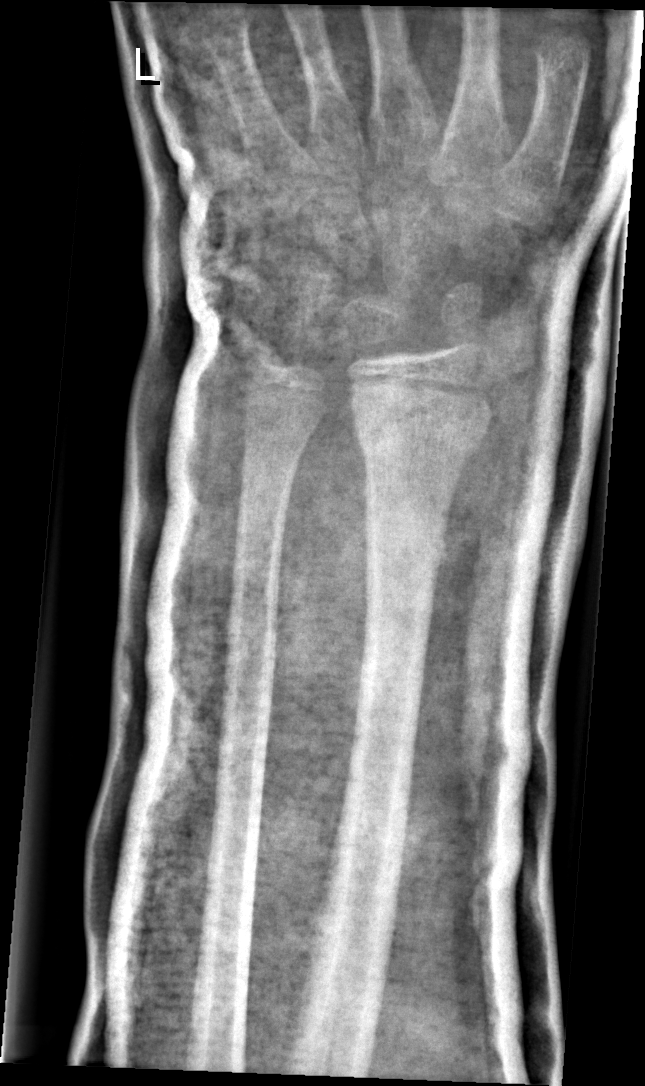
PA/AP projection, Lt pediatric wrist radiograph, 9.3-year-old girl, cast in situ, 645 by 1086 pixels
Bone fracture identified at 350 398 488 466.
AO code 23r-M/3.1.